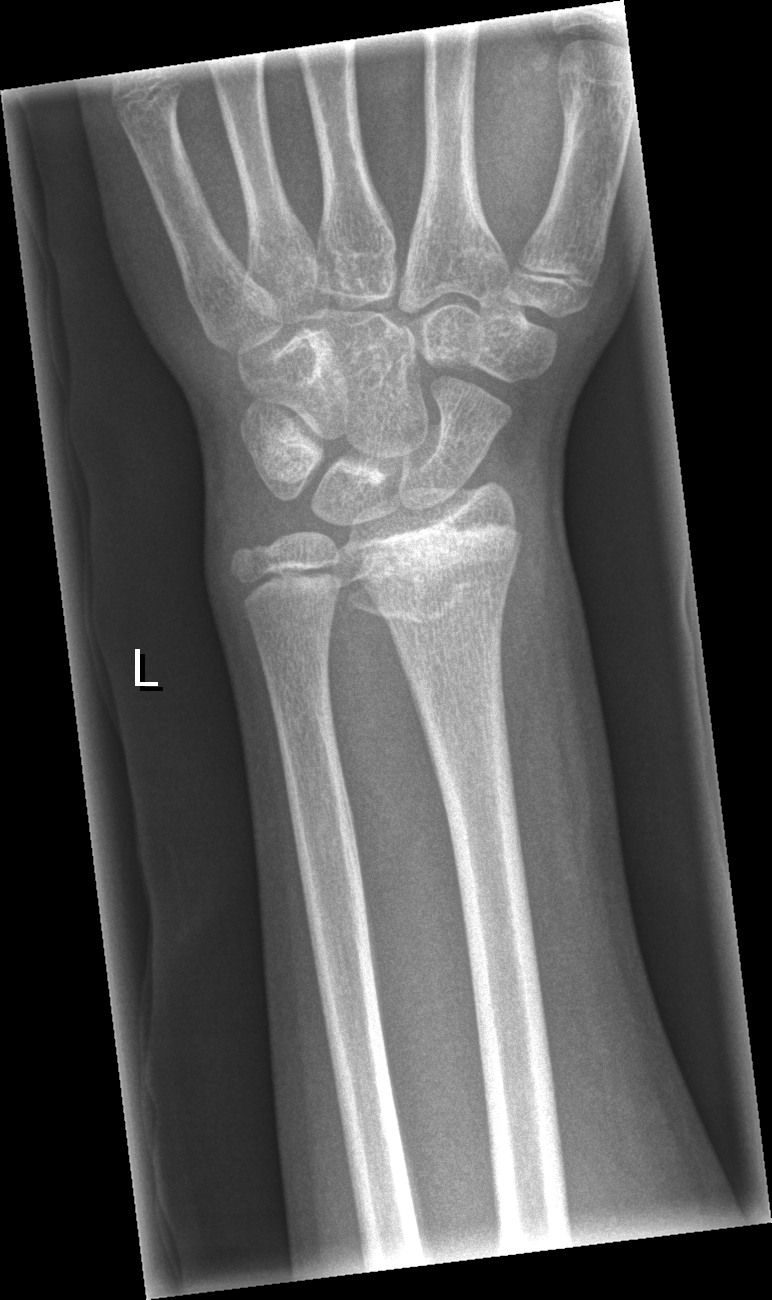 Left wrist radiograph | frontal view | age 13.3 y, girl | acquired on Siemens | image width 111.2 mm —
(boxes as x1,y1,x2,y2 (top-left / bottom-right, pixel units))
bone fracture: [339, 524, 524, 633]
AO code: 23r-E/2.1